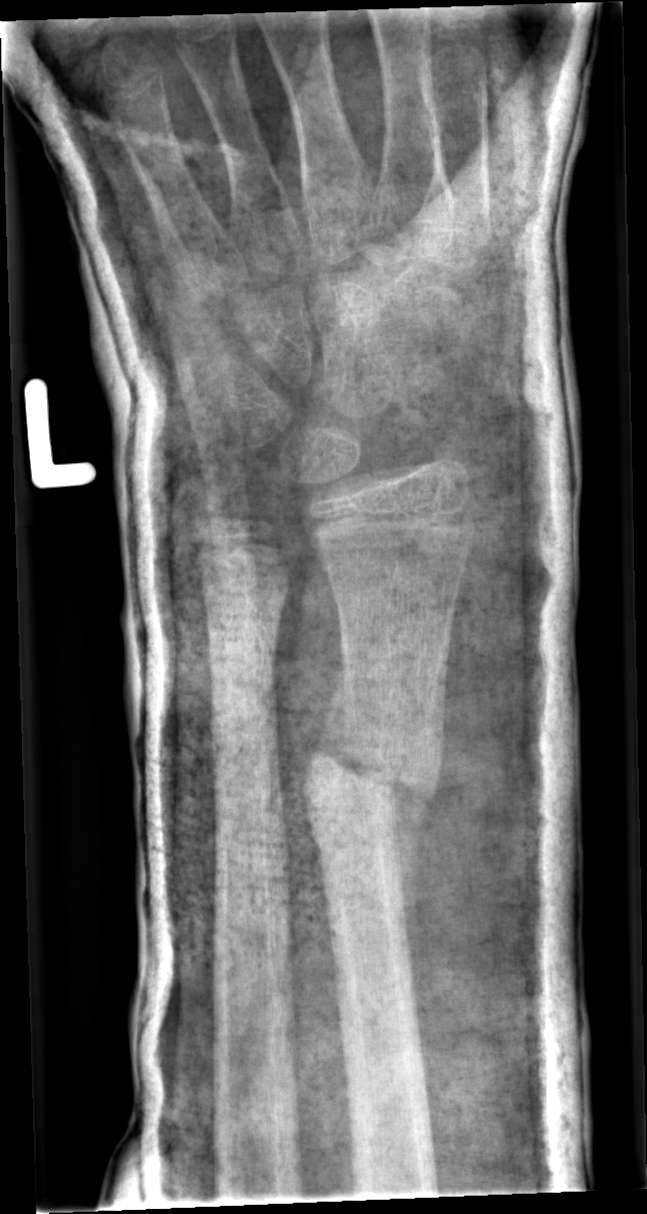 AP view | left wrist XR | 647 by 1214 pixels
{
  "ao": "22r-D/4.1",
  "periostealreaction": "[x1=391, y1=781, x2=432, y2=1015]; [x1=318, y1=660, x2=349, y2=772]",
  "fracture": "[x1=299, y1=708, x2=449, y2=846]"
}